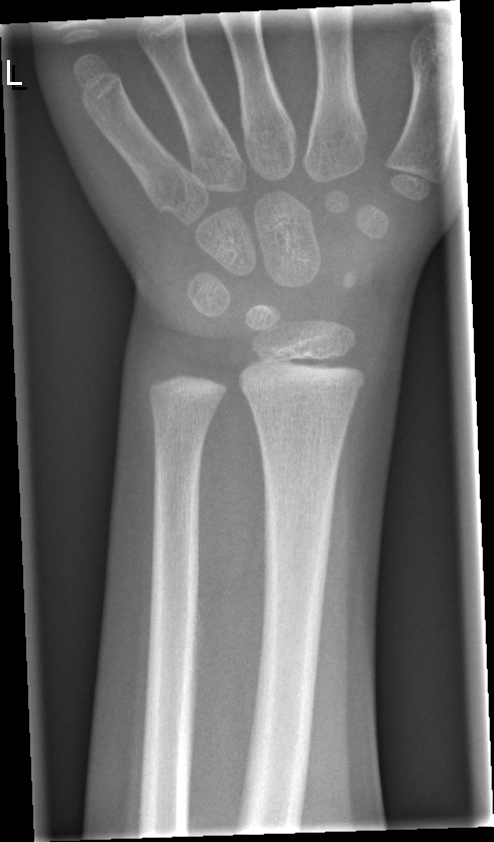 Left wrist X-ray, frontal, index exam:
Q: Locate any fractures.
A: No fracture annotation